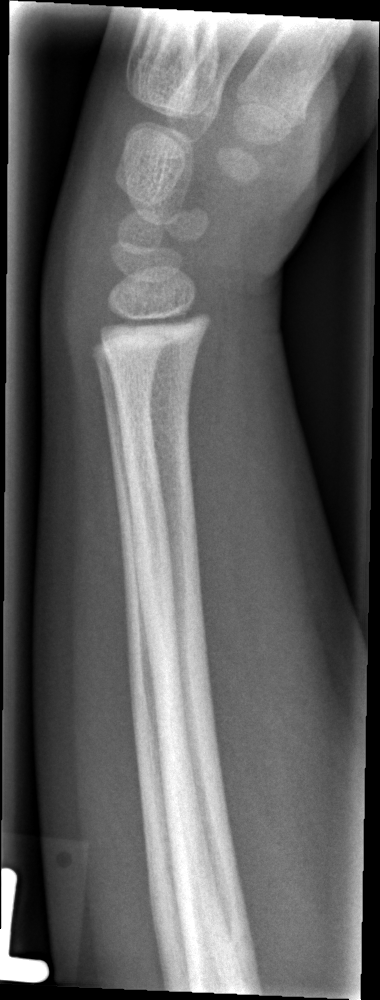

Lateral view, Lt plain radiograph of the wrist, image size 380x1000 —
No Fx annotated.